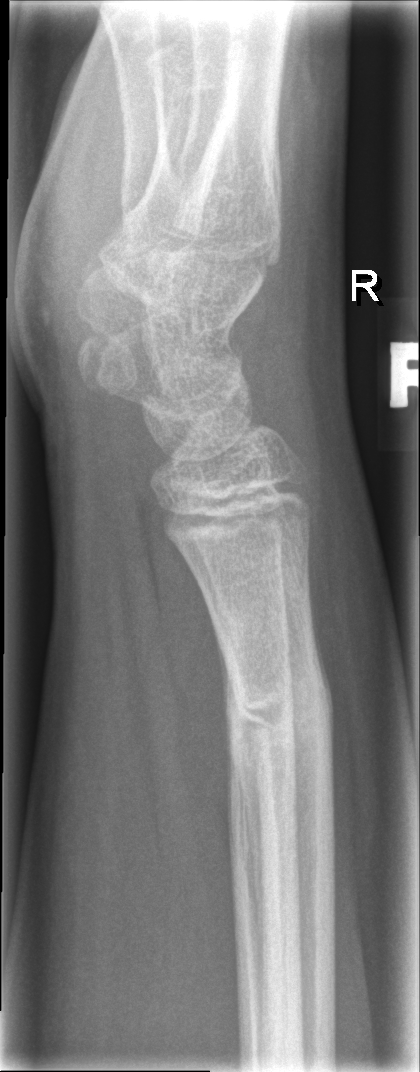
R wrist radiograph; lateral; follow-up study:
periosteal thickening: [209, 610, 238, 830]
osteopenia: present
bone fracture: 2 @ [224, 683, 336, 745] [213, 589, 289, 645]